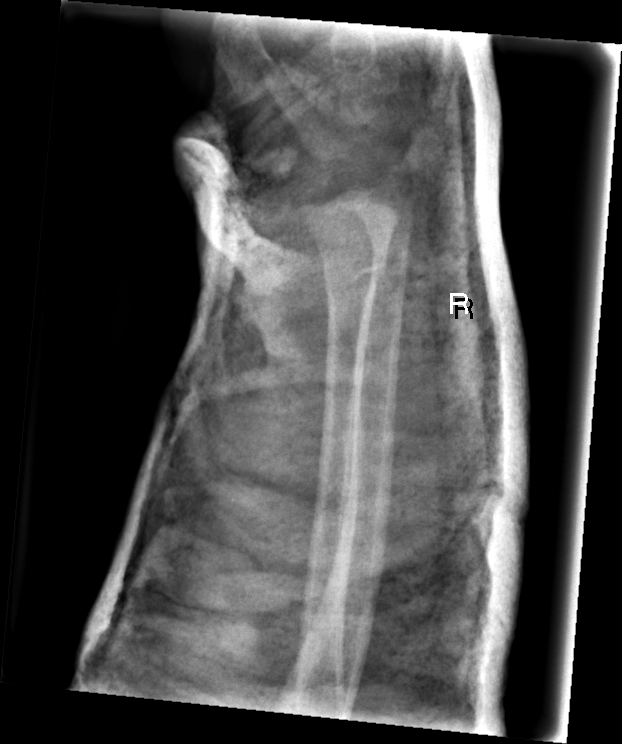

Lat view, right wrist radiograph, 1.2y F.
{"_coords": "bounding boxes in image-pixel xyxy", "fracture": "320,251,392,299"}